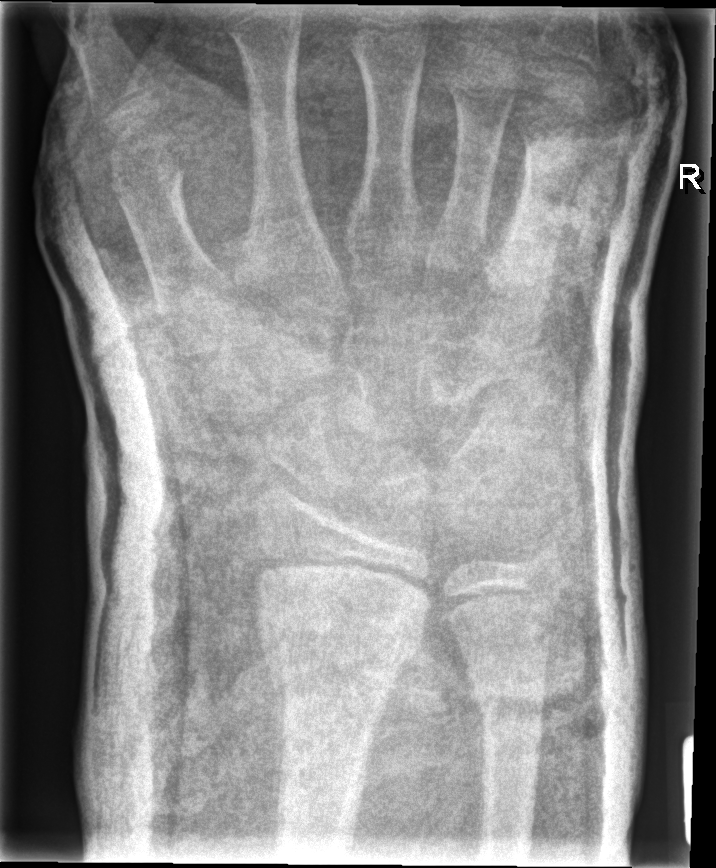

Right wrist X-ray · PA/AP · 12.4y M · in cast · 716 by 868 pixels
(boxes as x1,y1,x2,y2 (top-left / bottom-right, pixel units))
AO/OTA = 23r-E/2.1; 23u-M/2.1
Periosteal reaction = 273 680 287 836
Fracture = 2 @ 257 592 421 696; 467 657 550 730